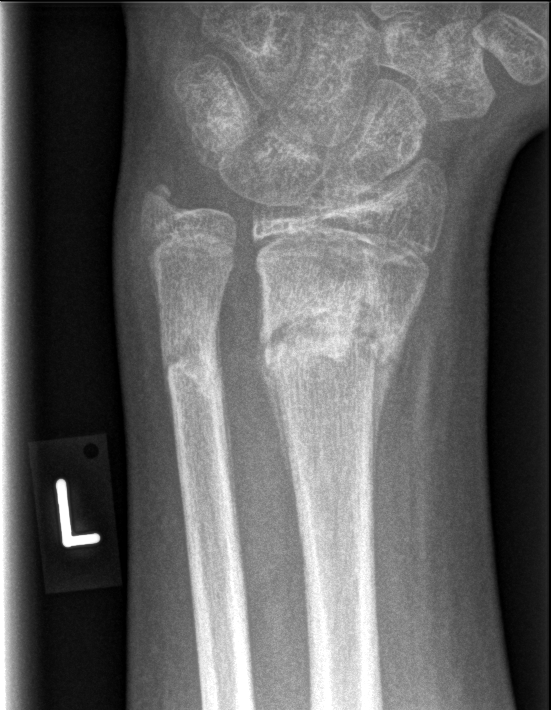

AP, L wrist X-ray, 12.3-year-old girl, follow-up study
(bounding boxes in image-pixel xyxy)
periosteal thickening = 2 @ [368, 275, 426, 514]; [255, 280, 297, 504]
Fx = 3 @ [257, 267, 411, 384]; [159, 328, 224, 407]; [132, 177, 188, 227]
osteopenia = present
AO/OTA = 23-M/3.1; 23u-E/7